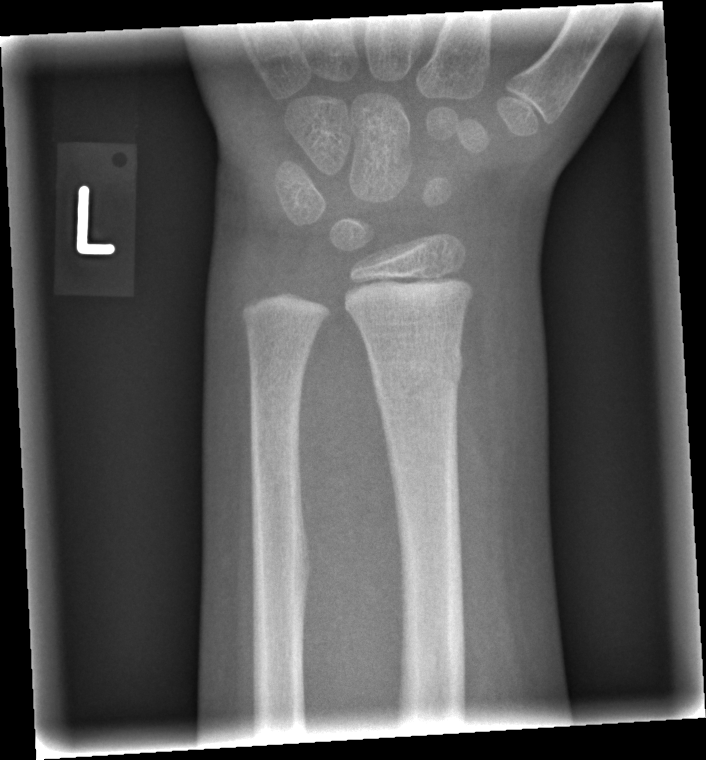
Frontal · Lt wrist plain film · pediatric patient (female, age 5.4) · image 101.7 mm wide —
Fx = (left=369, top=344, right=466, bottom=402)
AO/OTA = 23r-M/2.1